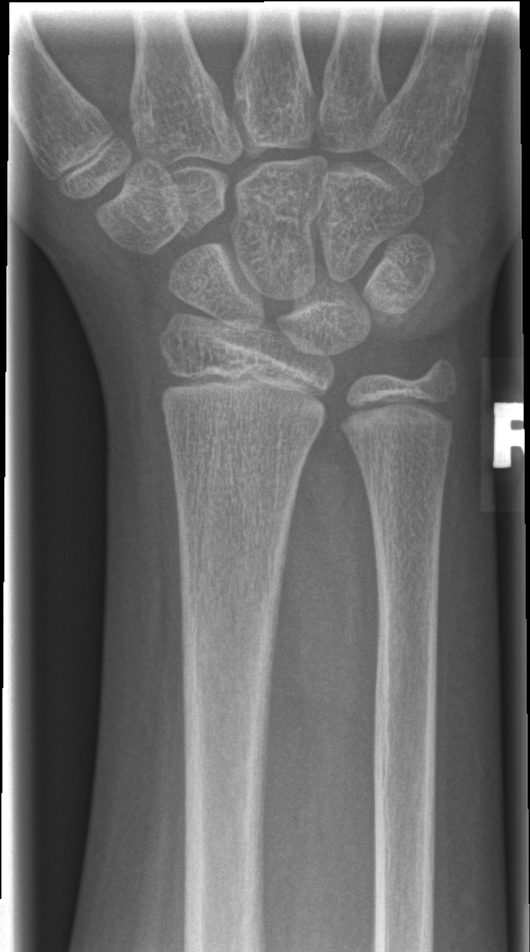
Right wrist plain radiograph of the wrist, frontal, age 10.8 y, male —
Fracture = none labeled